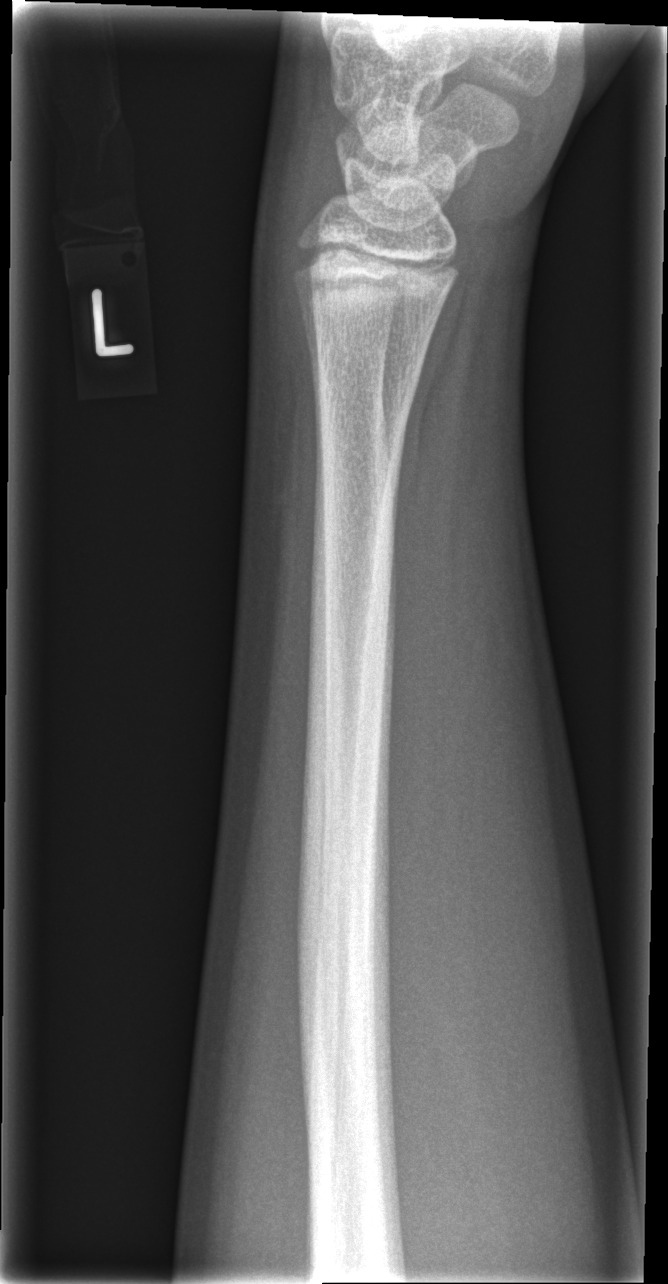

Lt wrist X-ray; lateral projection; pediatric patient (female, age 11.2); detector: Siemens.
No fracture labeled.